Left wrist plain film, lat view, age 10.2 y, boy, follow-up — 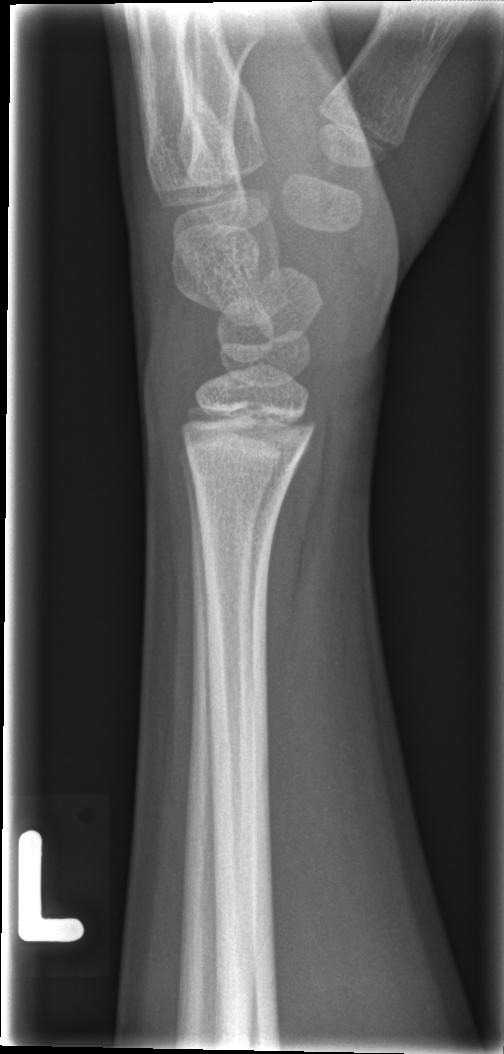

* Fx: none.